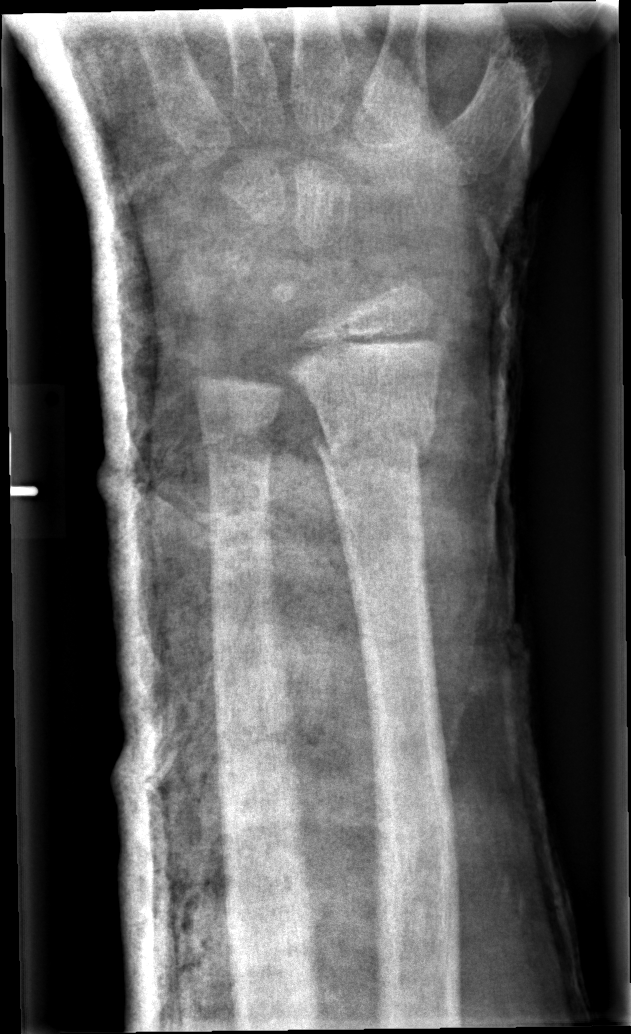
Left wrist X-ray; posteroanterior view; 7.1-year-old boy; cast in situ; Siemens.
{
  "_coords": "coordinates are [x1, y1, x2, y2] in image pixels",
  "fracture": "2 @ [309, 400, 439, 471] [199, 414, 276, 470]",
  "ao": "23-M/3.1"
}